Lat view; left wrist radiograph; Siemens —

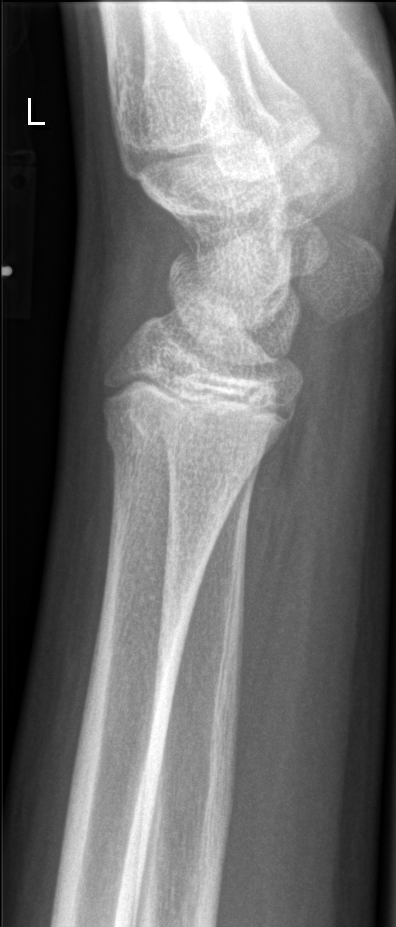 Pixel coordinates, top-left origin, xyxy. Fracture identified at bbox(100, 397, 266, 492).